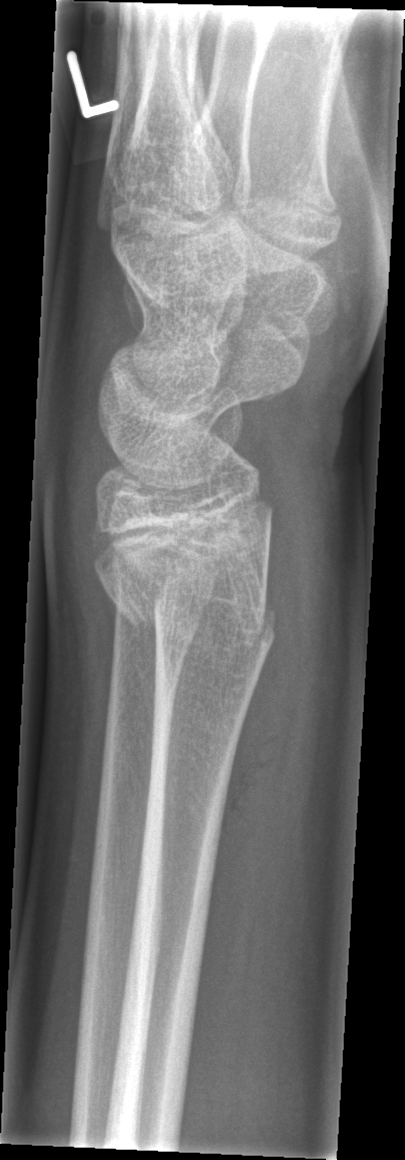
Left wrist pediatric wrist radiograph; lateral view —
# pixel coordinates, top-left origin, xyxy
ao: 23r-M/3.1; 23u-E/7
pronatorsign: 1 @ (left=213, top=510, right=299, bottom=869)
fracture: (left=107, top=570, right=280, bottom=658)